Lateral view, left pediatric wrist radiograph, male, 5.1 yo, follow-up: 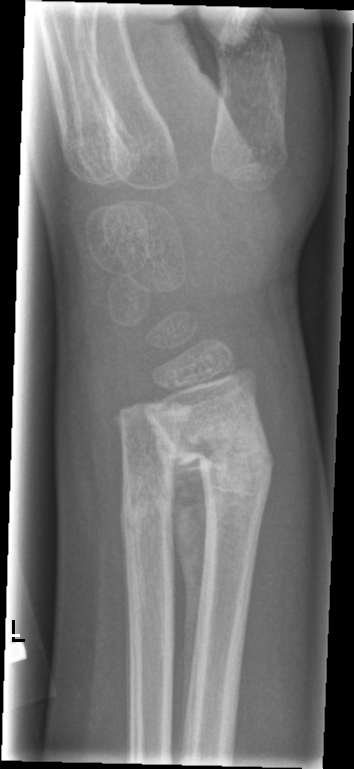
Findings: (coordinates are [x1, y1, x2, y2] in image pixels) AO/OTA classification: 23-M/3.1. Two periosteal thickening at bbox(155, 425, 210, 736); bbox(125, 567, 133, 756). Fracture identified at bbox(160, 424, 277, 508); bbox(117, 492, 177, 521). Osteopenic.